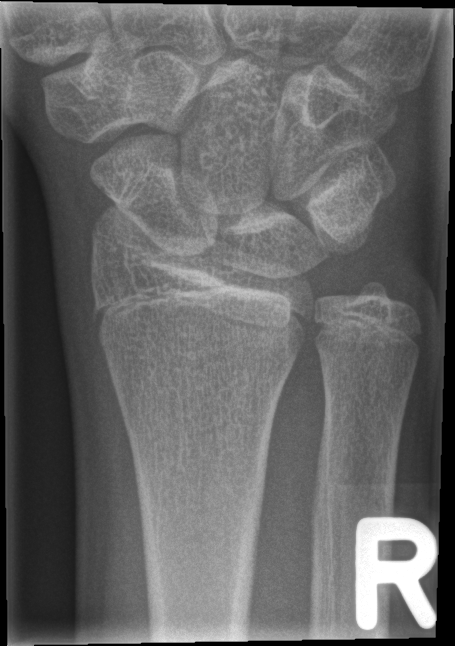

Right wrist plain film · PA/AP view · index exam · detector: Siemens:
Q: Is there a fracture?
A: Fx: none